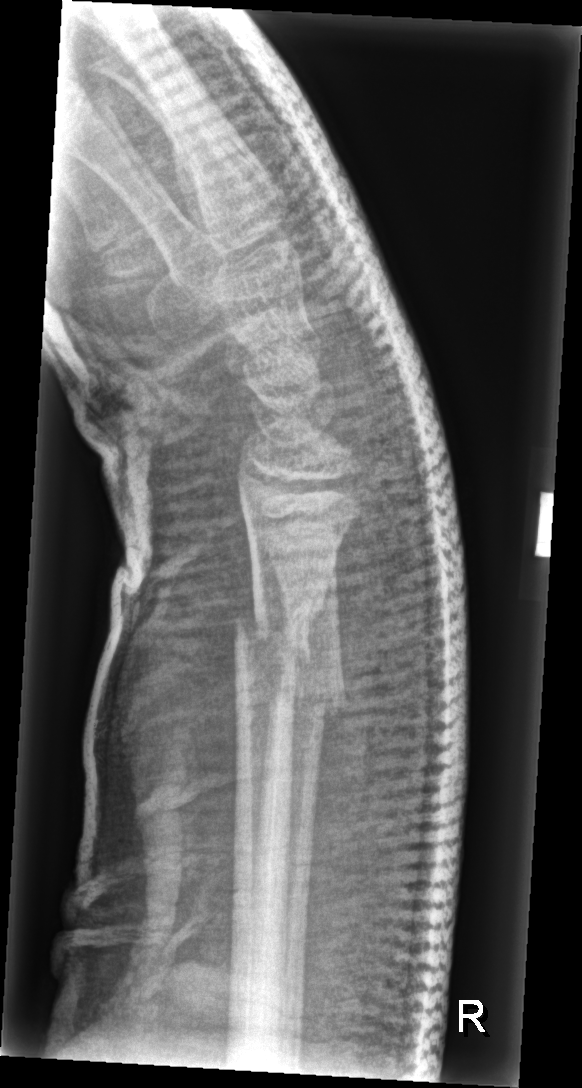
Right wrist plain film, 11.8-year-old boy, follow-up, cast in situ, Siemens
Fracture classified AO/OTA 23-M/3.1. One bone fracture at (left=227, top=601, right=350, bottom=730).